Lat projection · left wrist plain radiograph of the wrist · 11.1-year-old girl · acquired on Siemens.

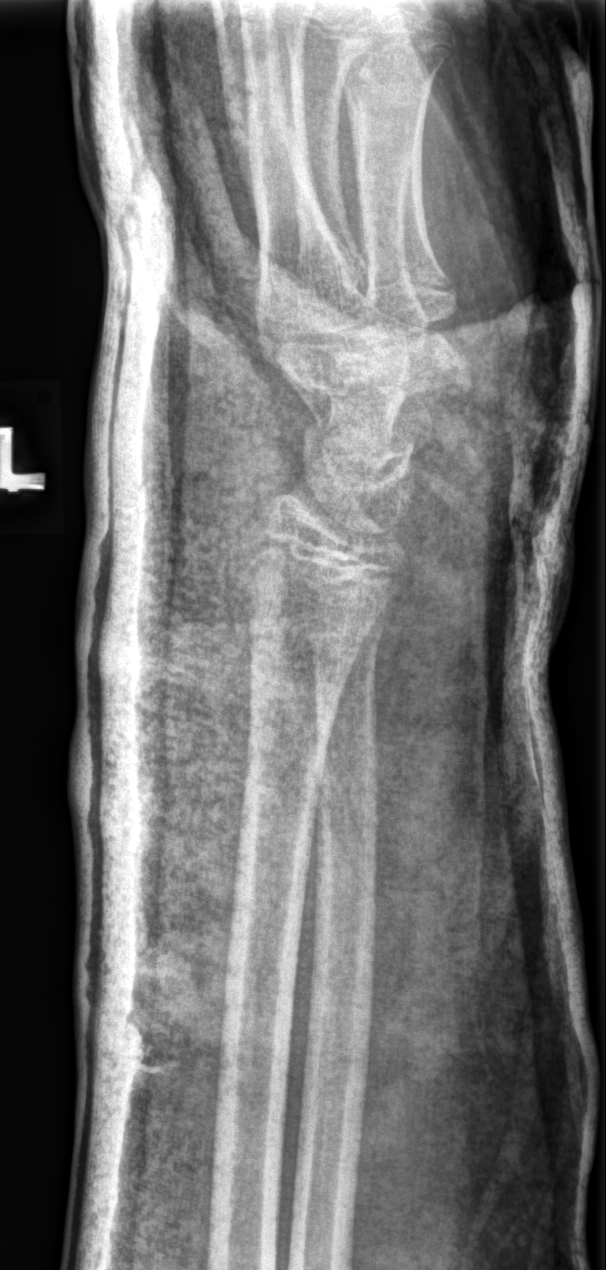

Fracture = none labeled